Lat projection, Rt wrist plain film.
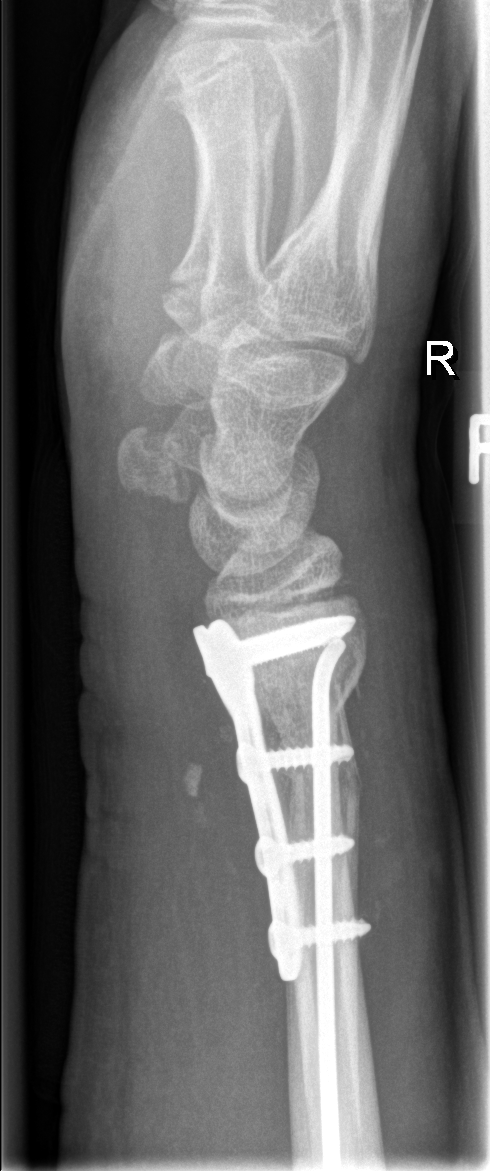

Pixel coordinates, top-left origin, xyxy. Hardware identified at <190,608>-<372,1171>. Bone fracture identified at <269,653>-<376,833>.